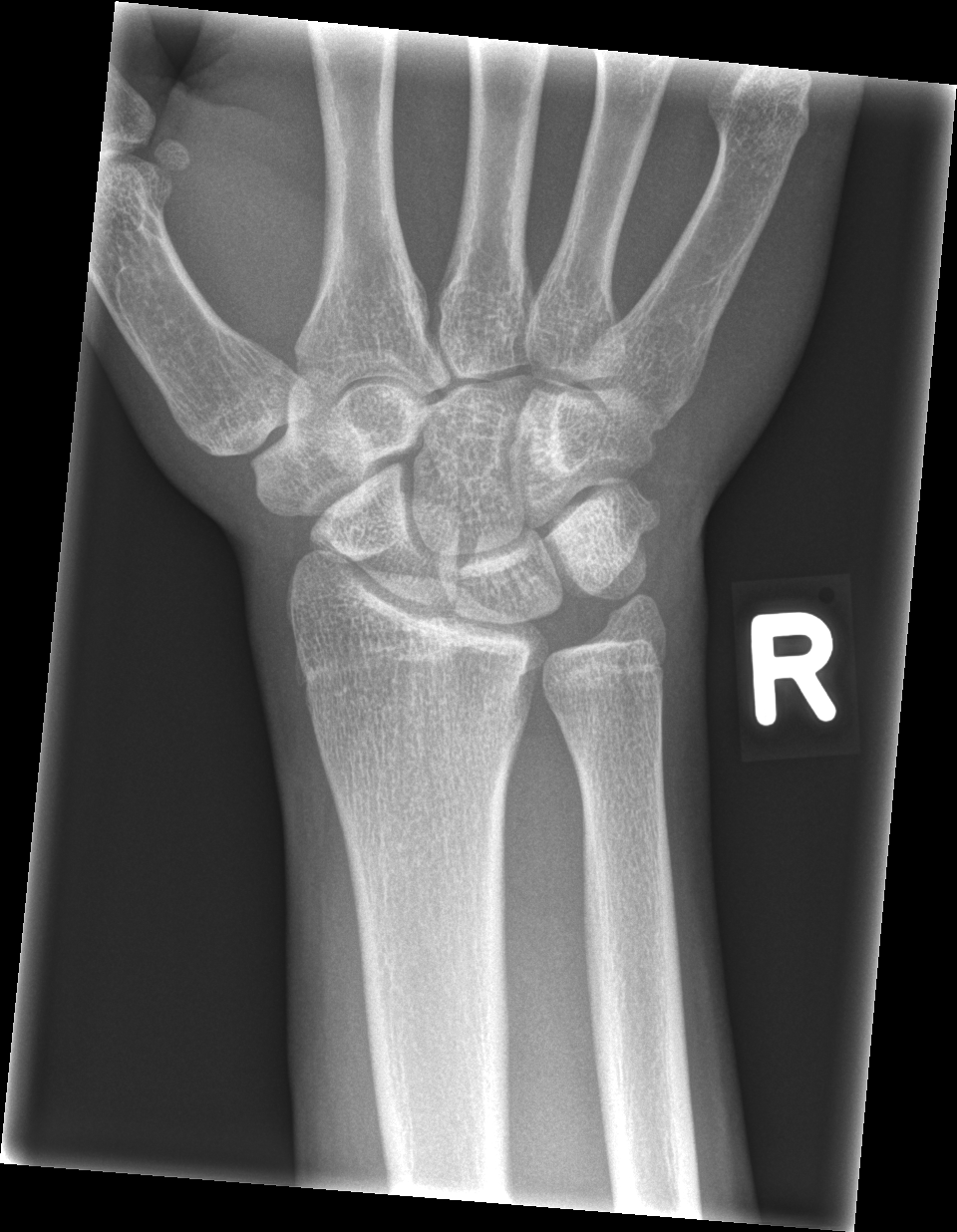

R wrist plain film; AP projection
FINDINGS: No fracture annotation.